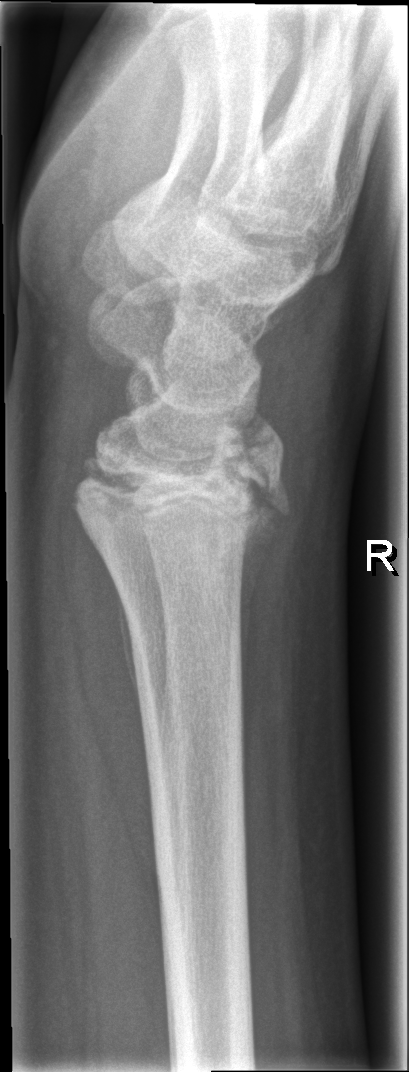
Rt wrist X-ray, lat view, age 15.1 y, boy
  fracture: <73,420>-<293,549>
  ao: 23r-E/4.1; 23u-E/7
  periostealreaction: 2 @ <237,512>-<286,720>; <118,585>-<142,705>